Right pediatric wrist radiograph, lateral
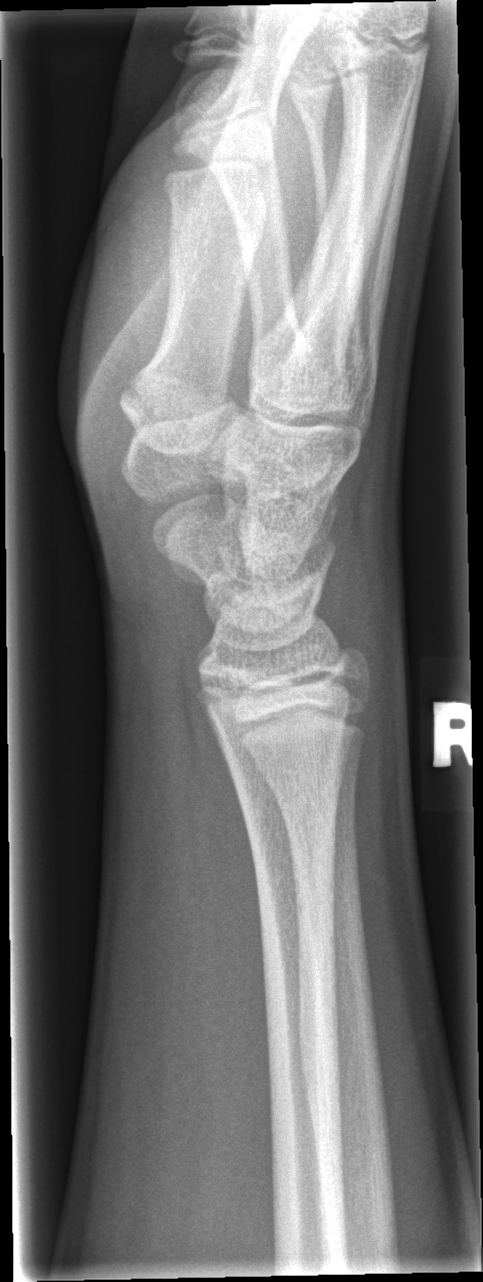

FINDINGS: No Fx annotated.